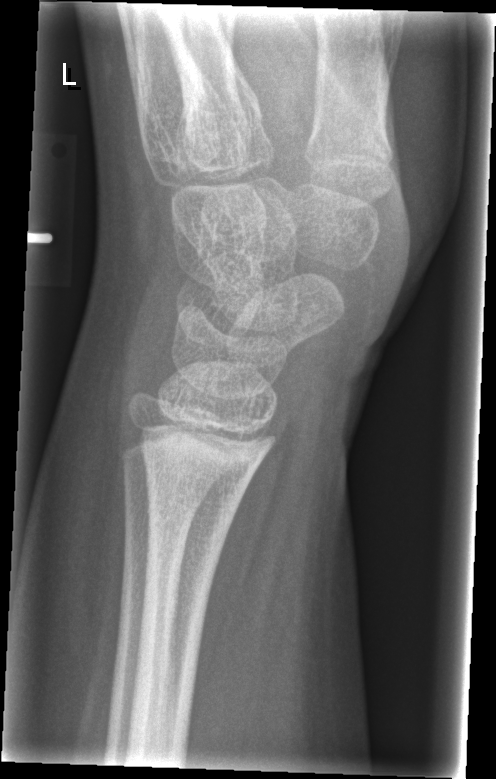 Lateral, left wrist X-ray, 8.9y M —
Findings: Fracture: none labeled.